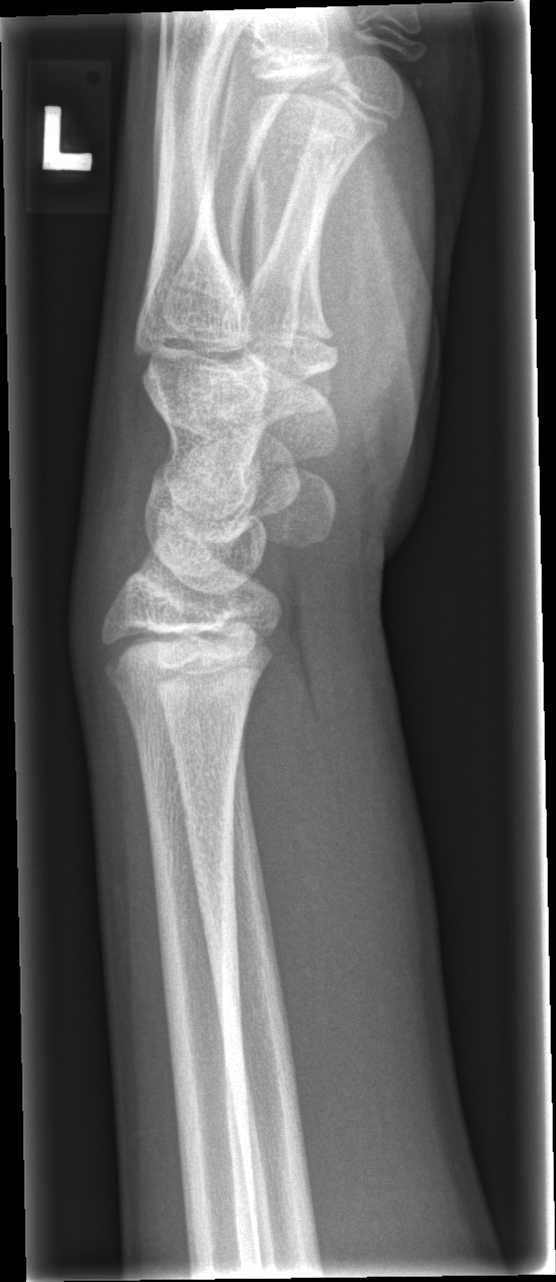
Lat; Lt wrist plain film; image width 80.1 mm:
Pronator quadratus fat-pad sign = 1 @ [224, 602, 327, 1073]
Bone fracture = none labeled